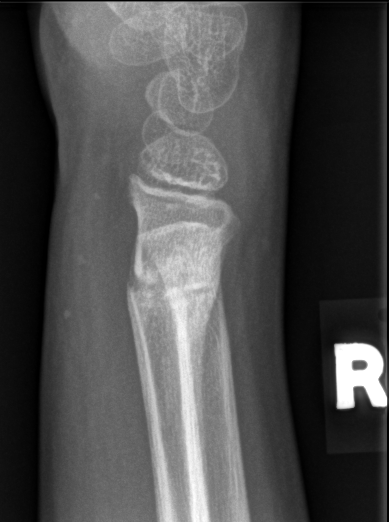
Lat projection; R wrist X-ray; image width 56.0 mm —
(coordinates are [x1, y1, x2, y2] in image pixels)
Fx: 124,247,223,341